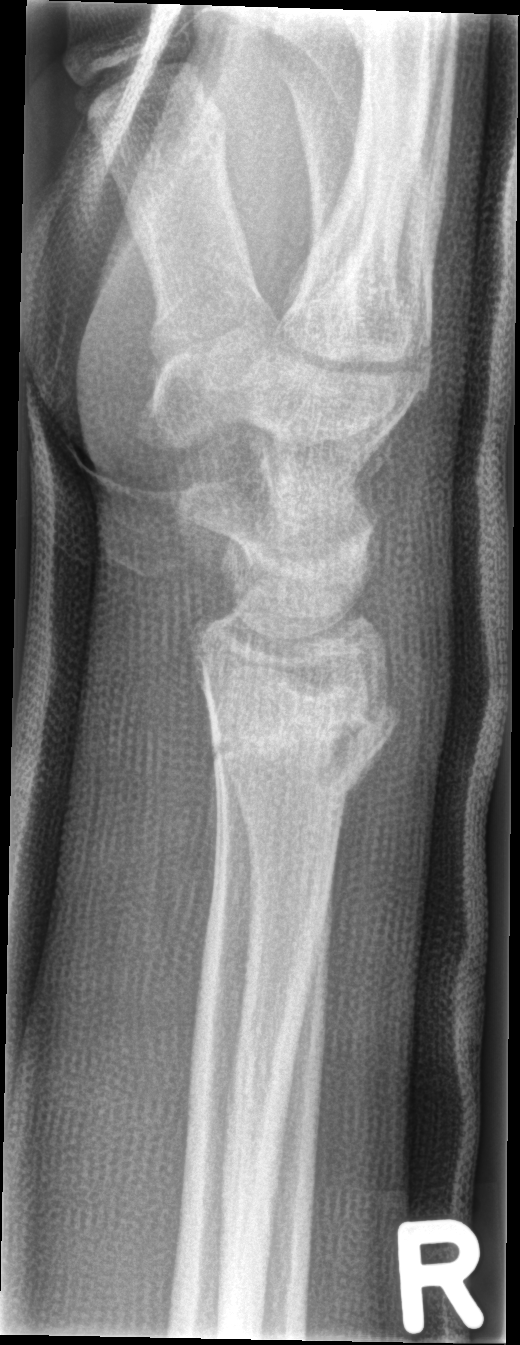

Lateral, Rt wrist plain film, 15.5y M, follow-up study, 520 x 1345 px:
Bone fracture: [x1=193, y1=675, x2=403, y2=832]